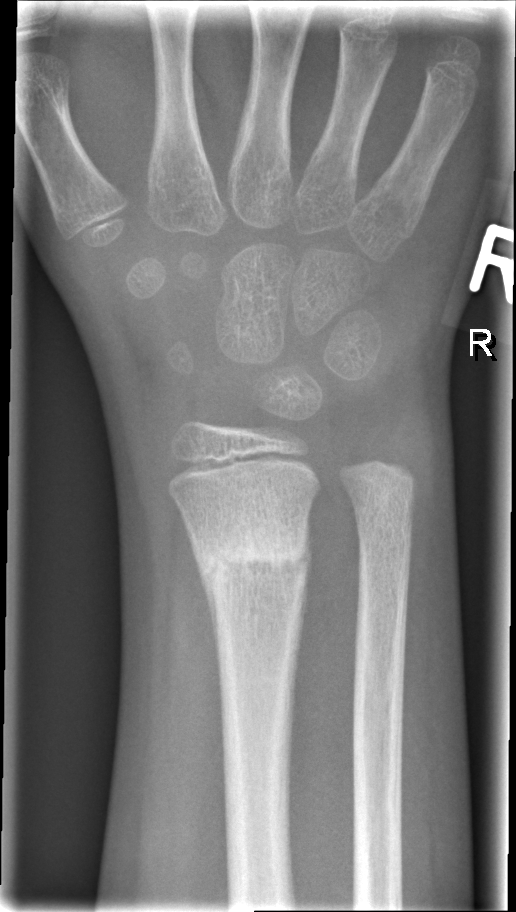 PA/AP projection · Rt wrist radiograph —
osteopenia: present
periostealreaction: 1 @ bbox(189, 536, 219, 672)
fracture: bbox(196, 527, 311, 592)
ao: 23r-M/3.1; 23u-M/2.1